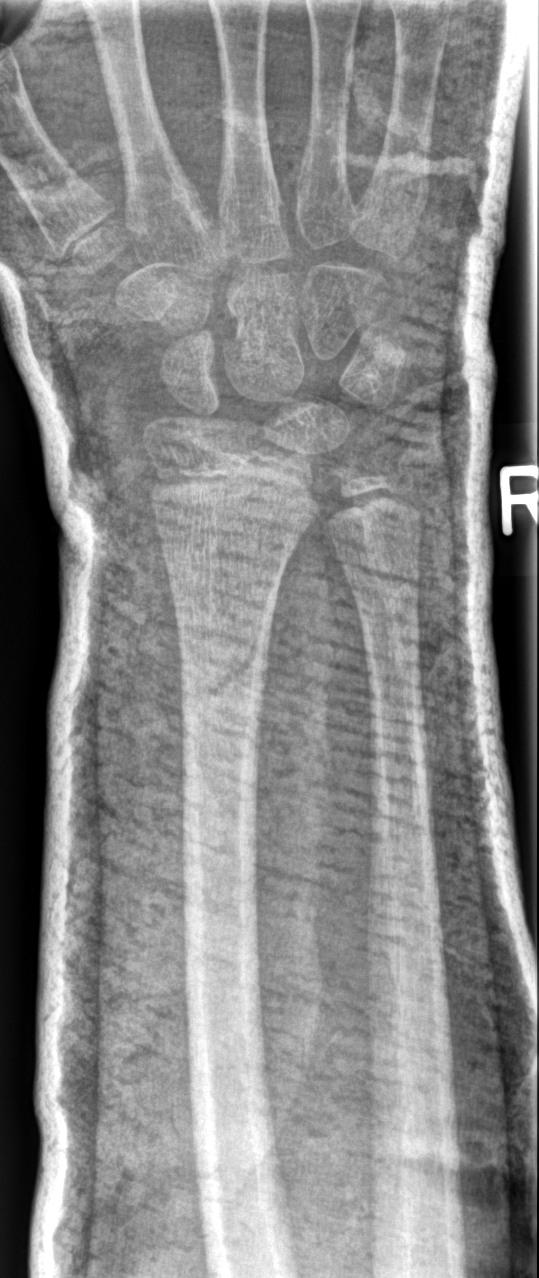 PA/AP view, R wrist XR
* Coordinates are [x1, y1, x2, y2] in image pixels.
* AO/OTA classification: 23r-M/3.1; 23u-M/2.1.
* Fracture — (left=170, top=610, right=275, bottom=727).